PA, Rt wrist plain film, female, 11.3 yo, imaged through cast, Siemens:
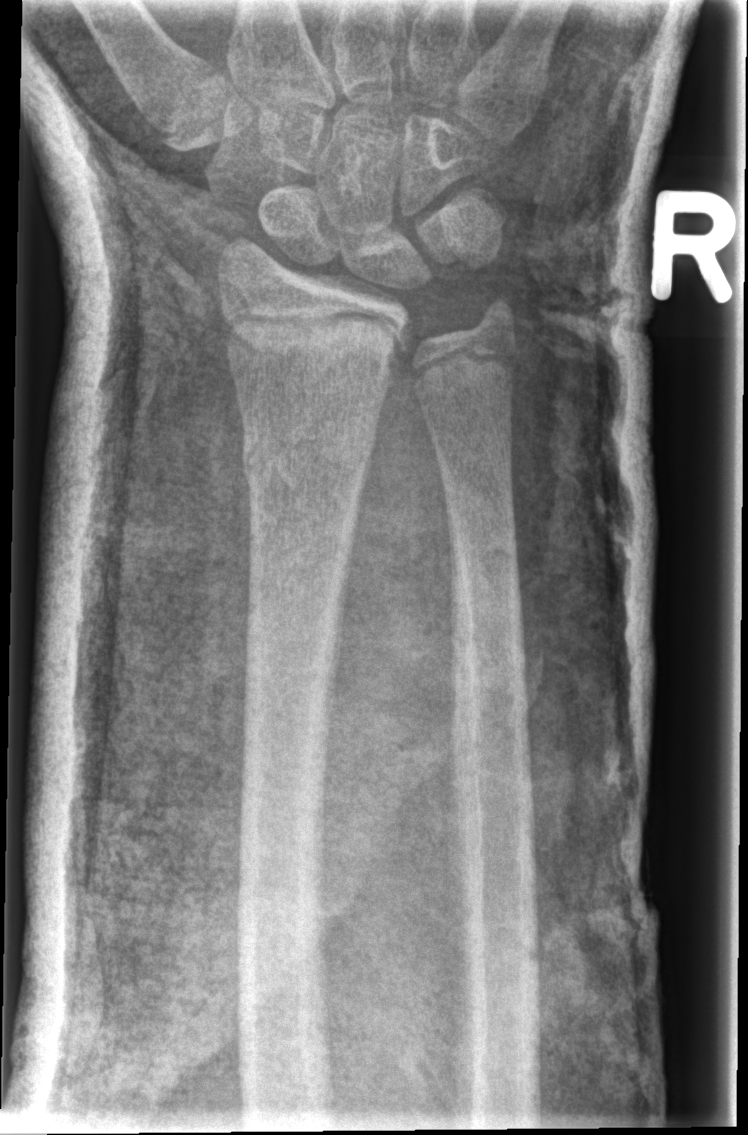

• AO code 23r-M/3.1.
• One fracture at [237, 410, 384, 505].